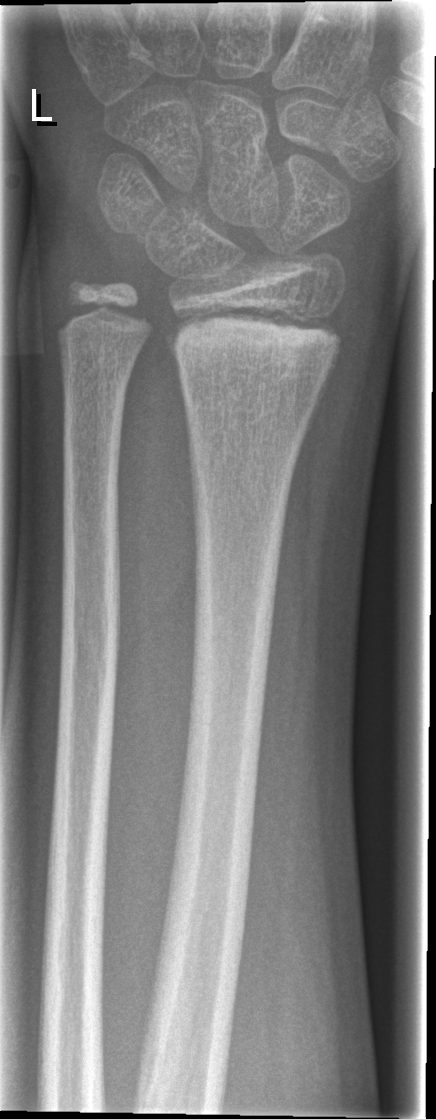 Left wrist X-ray, frontal projection, follow-up study
Findings: One fracture at bbox(165, 299, 348, 368). Decreased bone density (osteopenia).